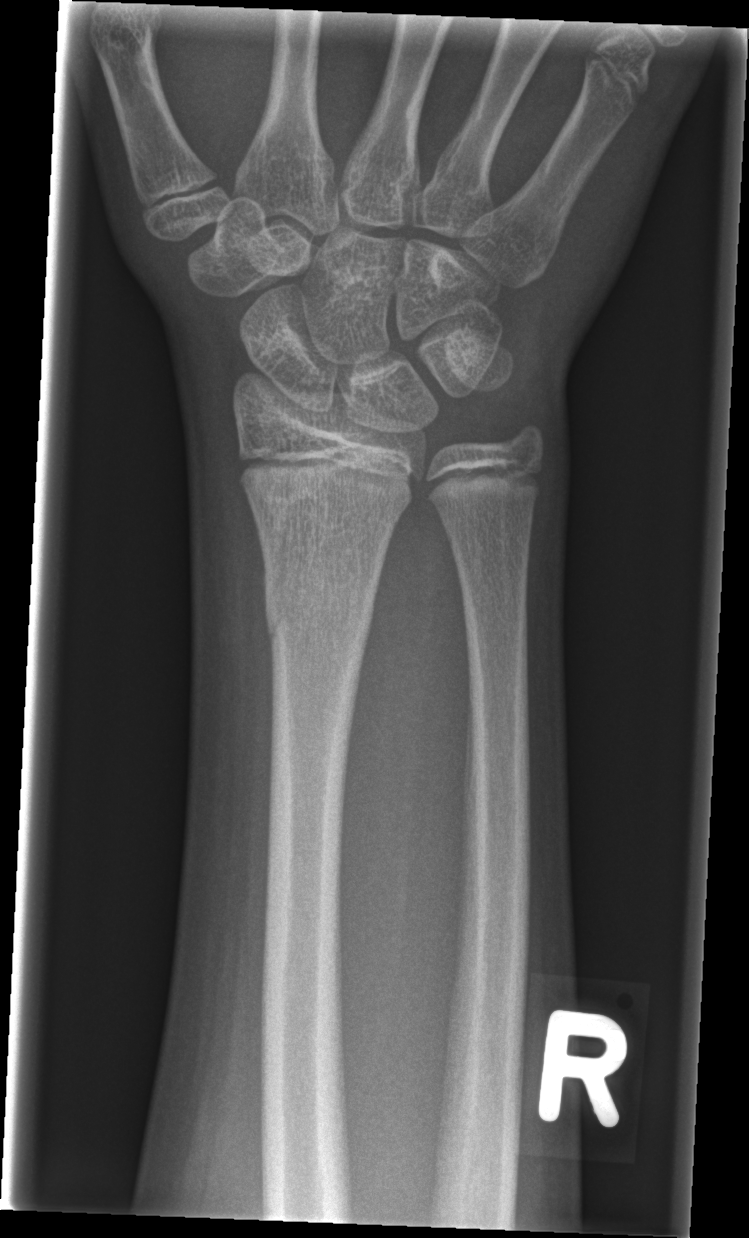

AP view; right wrist pediatric wrist radiograph:
{
  "fracture": "bbox(260, 575, 379, 659)"
}